R wrist plain film; PA projection. 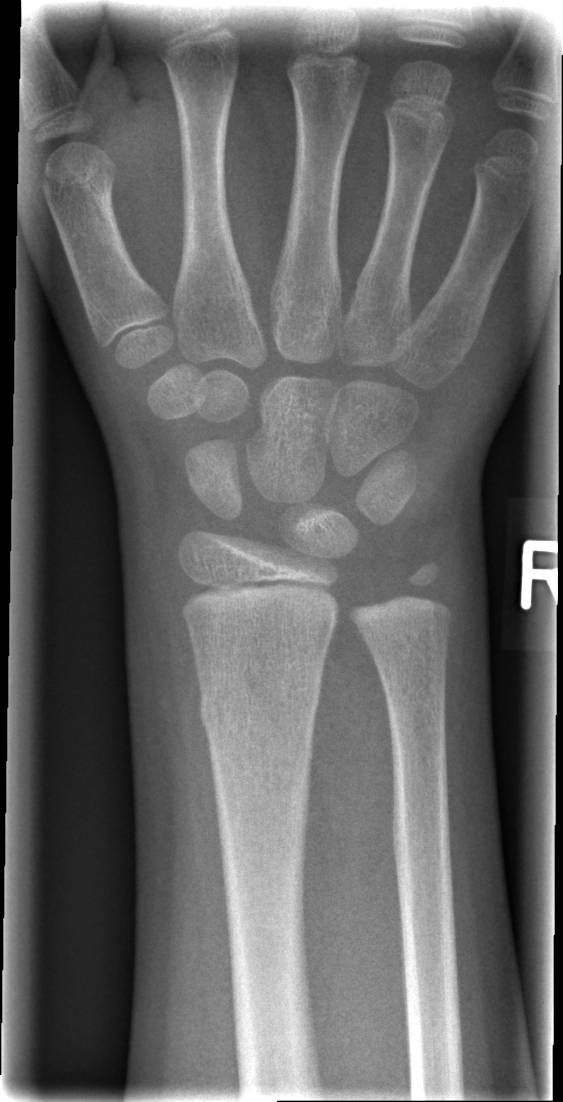 - Bone fracture — bbox(194, 664, 326, 739).
- AO/OTA classification: 23r-M/2.1.